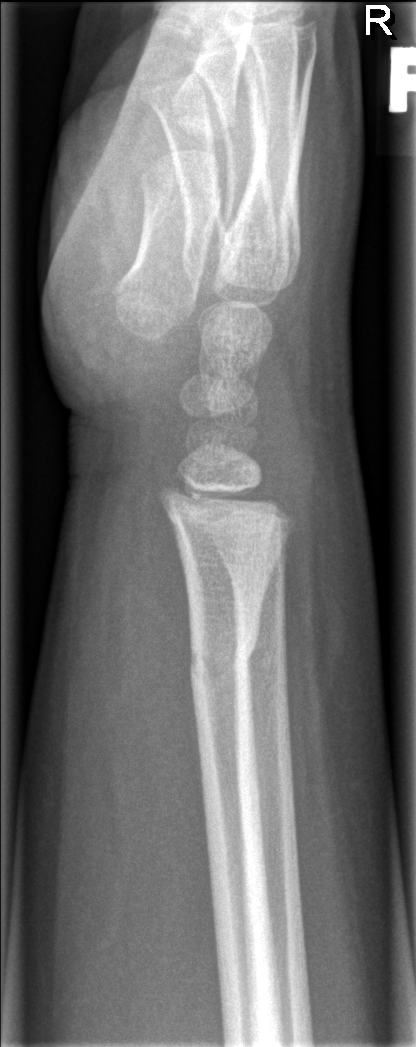
Lateral projection; Rt plain radiograph of the wrist; initial study; acquired on Siemens
AO code = 23r-M/3.1
fracture = [181, 627, 266, 695]
pronator quadratus fat-pad sign = [110, 488, 211, 899]